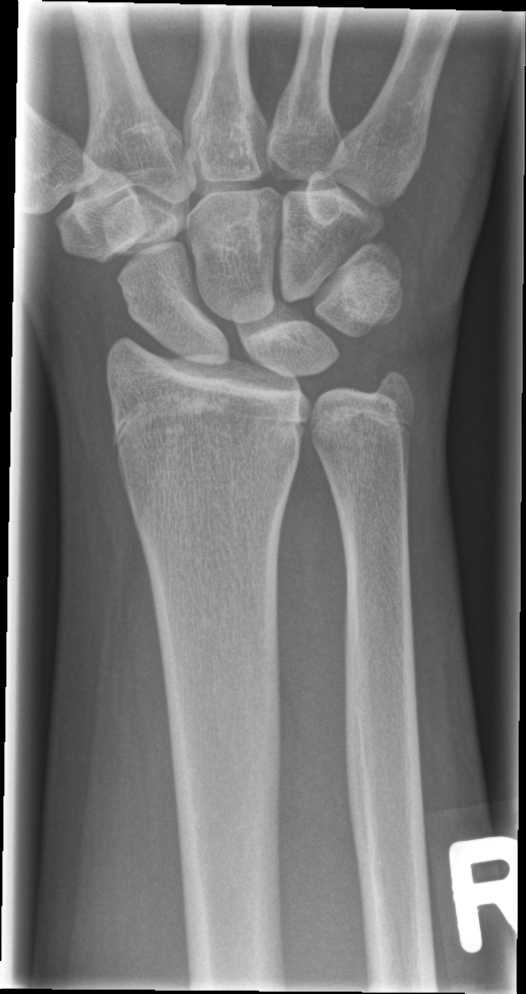
Right wrist X-ray, AP projection, pediatric patient (girl, age 16.7), 526 by 994 pixels —
FINDINGS — No fracture annotation.